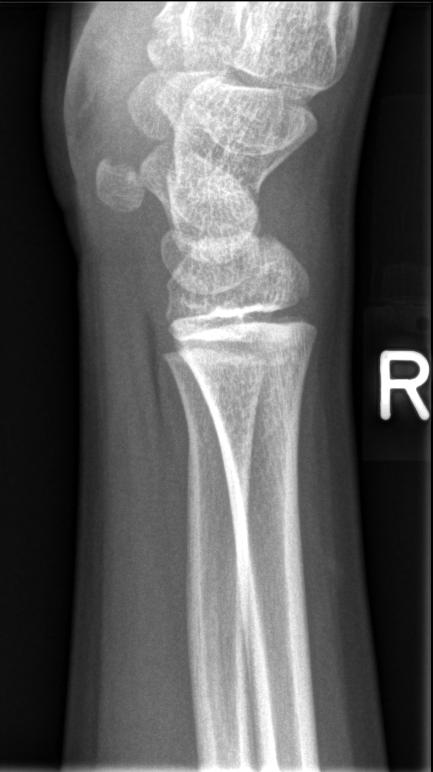
Lateral; Rt wrist radiograph; pediatric patient (male, age 11); presentation radiograph —
No fracture labeled.